Right wrist pediatric wrist radiograph · lateral projection · pediatric patient (girl, age 12.9) · 506x694:

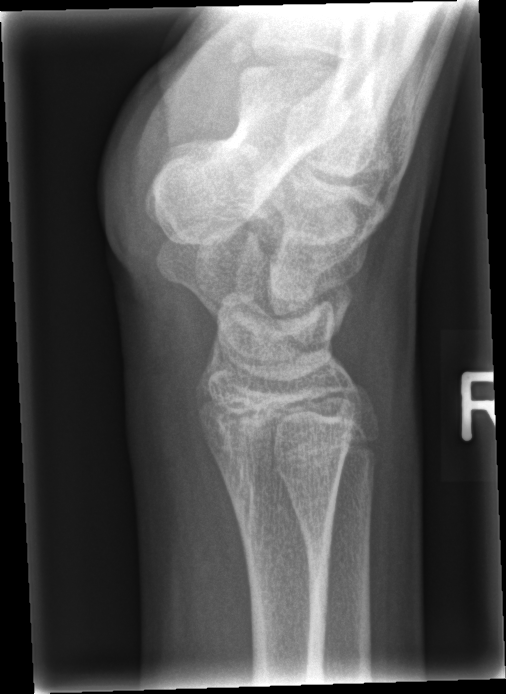

fracture = none labeled